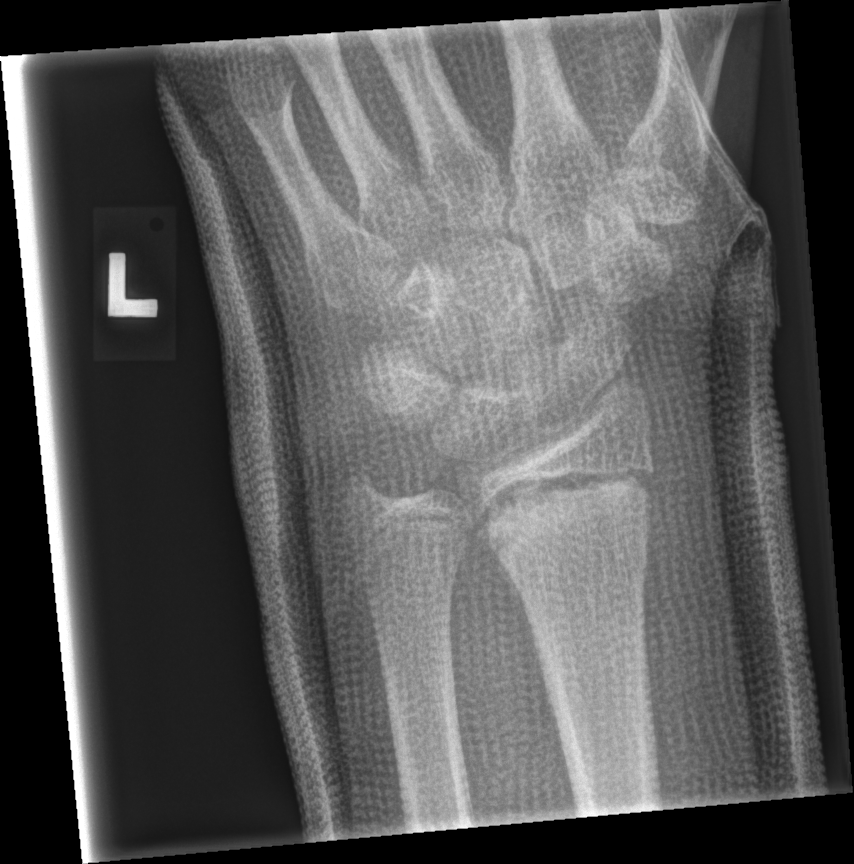 PA/AP view, left wrist plain film.
Fracture classified AO/OTA 23r-E/2.1; 23u-E/7. Bone fractures — [x1=473, y1=462, x2=658, y2=568] [x1=333, y1=457, x2=394, y2=517].